Frontal view, left plain radiograph of the wrist, age 15.5 y, boy, imaged through cast:
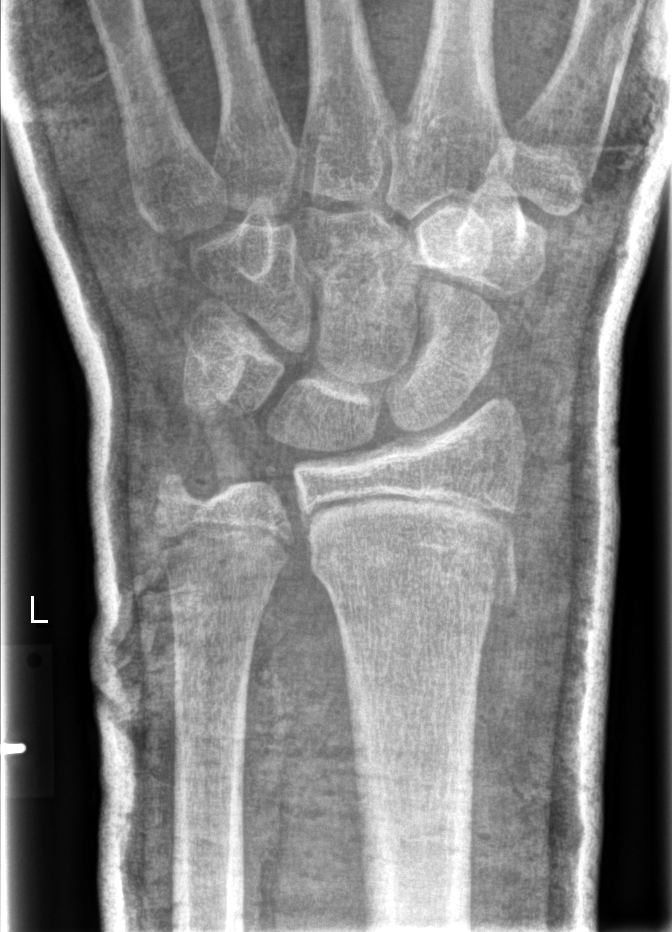

Bone fracture: 307,529,521,613.
Fracture classified AO/OTA 23r-M/3.1; 23u-E/7.